AP projection | Lt pediatric wrist radiograph | detector: Siemens

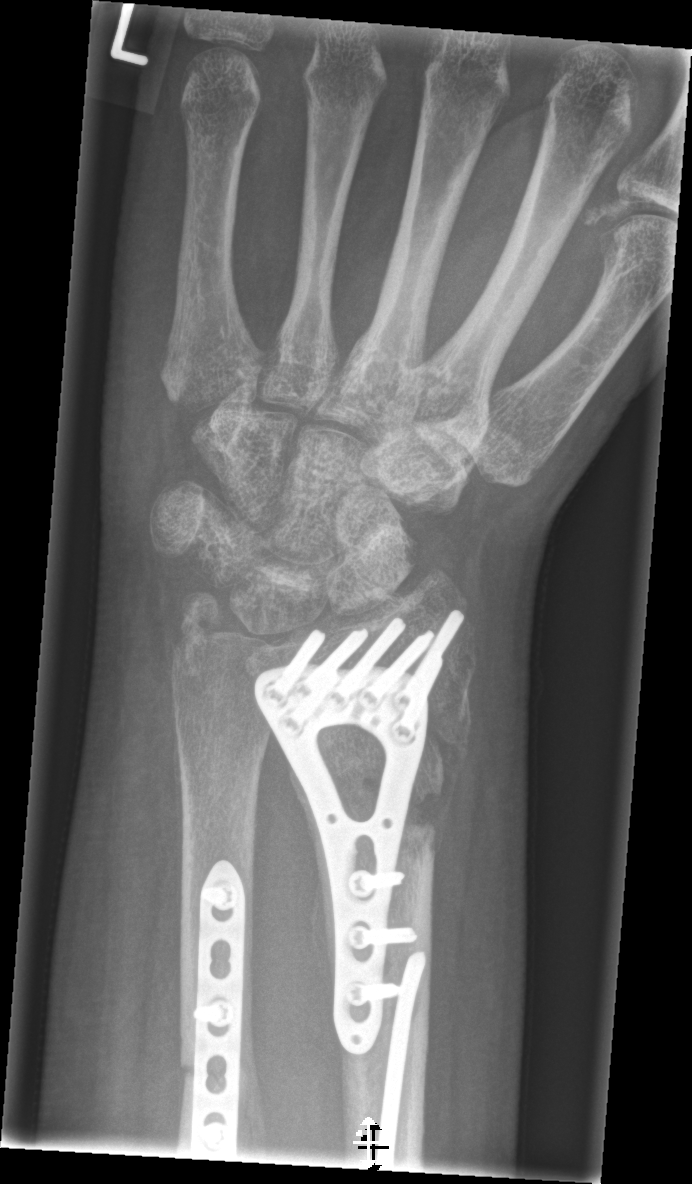 • AO/OTA classification: 23r-M/3.1; 23u-E/7.
• Hardware: (252, 609, 466, 1056); (190, 858, 247, 1163); (374, 950, 428, 1171).
• Fracture: (276, 672, 481, 844); (168, 583, 235, 670).